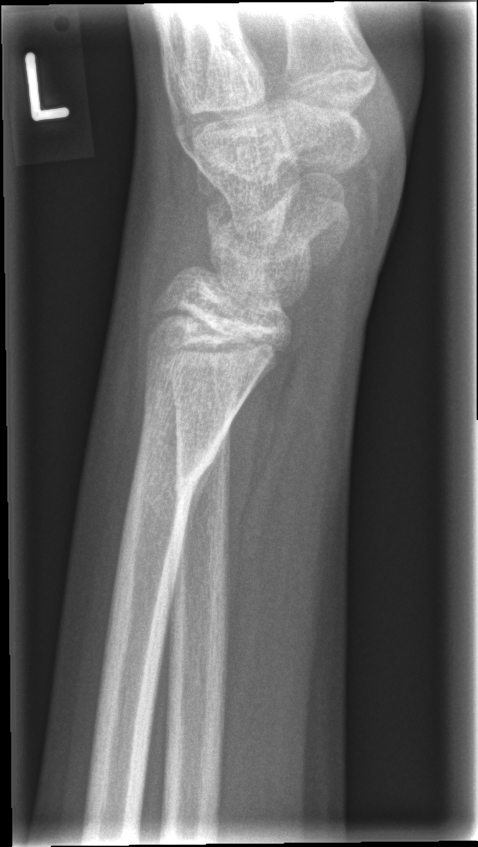
L pediatric wrist radiograph | lat view | follow-up study | acquired on Siemens:
(pixel coordinates, top-left origin, xyxy)
Q: Locate any periosteal reaction.
A: Periosteal new bone: (177, 456, 216, 566)
Q: What is the AO/OTA classification?
A: AO/OTA classification: 23r-M/2.1
Q: Fracture present?
A: One fracture at (121, 433, 228, 525)
Q: Bone density?
A: Reduced bone mineral density